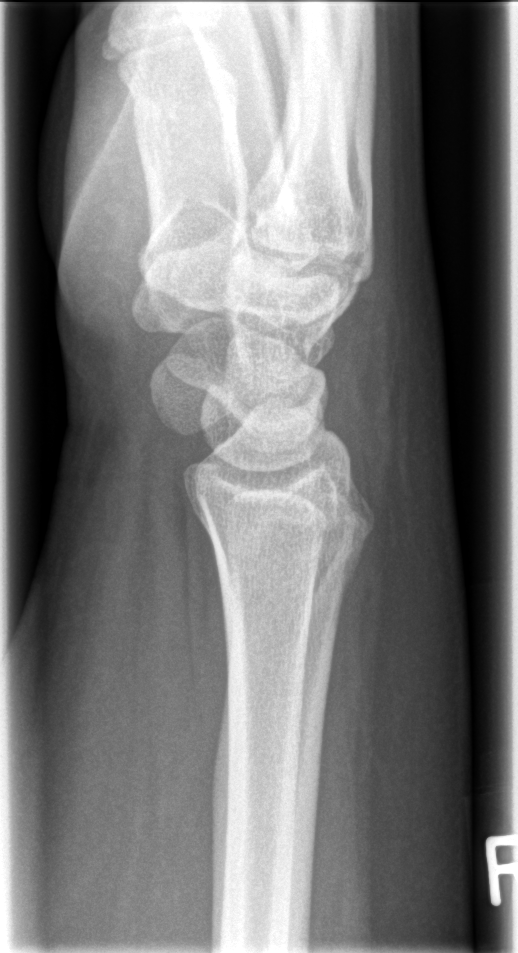
Right wrist plain film | lat.
AO code 23r-M/2.1.
Fx identified at [x1=206, y1=495, x2=379, y2=602].